Left wrist pediatric wrist radiograph, lat projection, detector: Siemens:

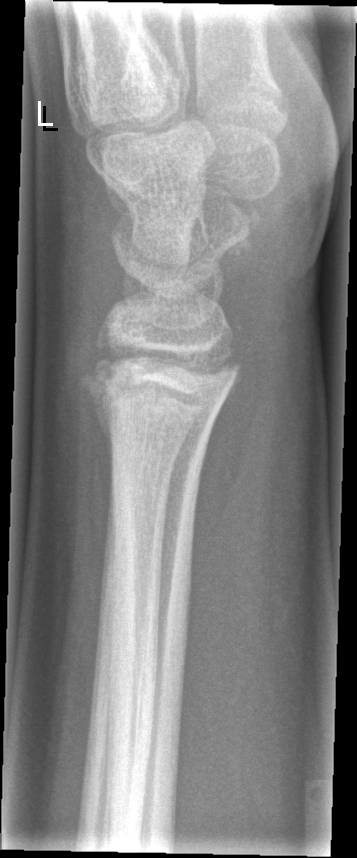 (coordinates are [x1, y1, x2, y2] in image pixels)
bone fracture = 1 @ (74, 338, 245, 427)